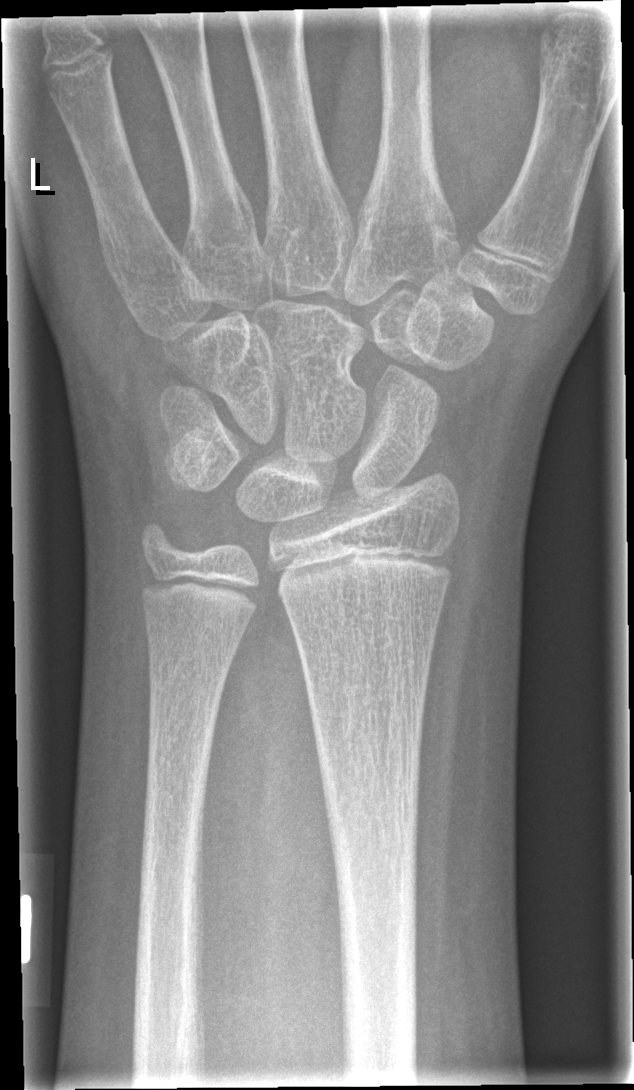 L wrist radiograph, PA projection, 11.1-year-old boy, initial study, 634x1090
Bone fracture: none labeled